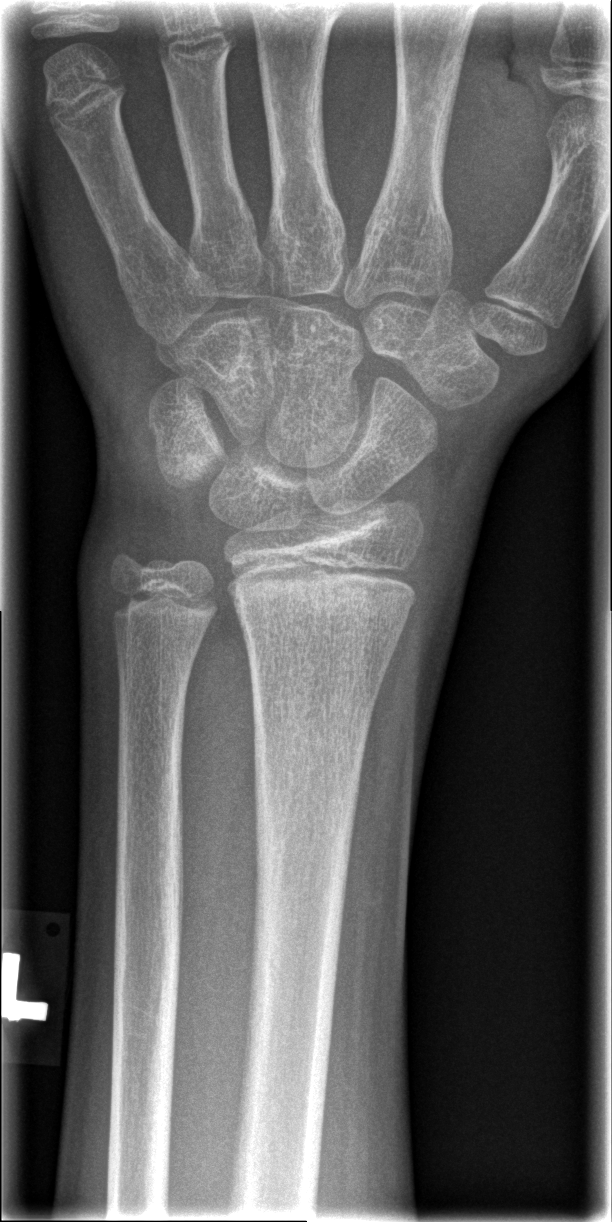

L wrist plain film, AP projection, age 12.5 y, male.
bone fracture: none labeled
osteopenia: present